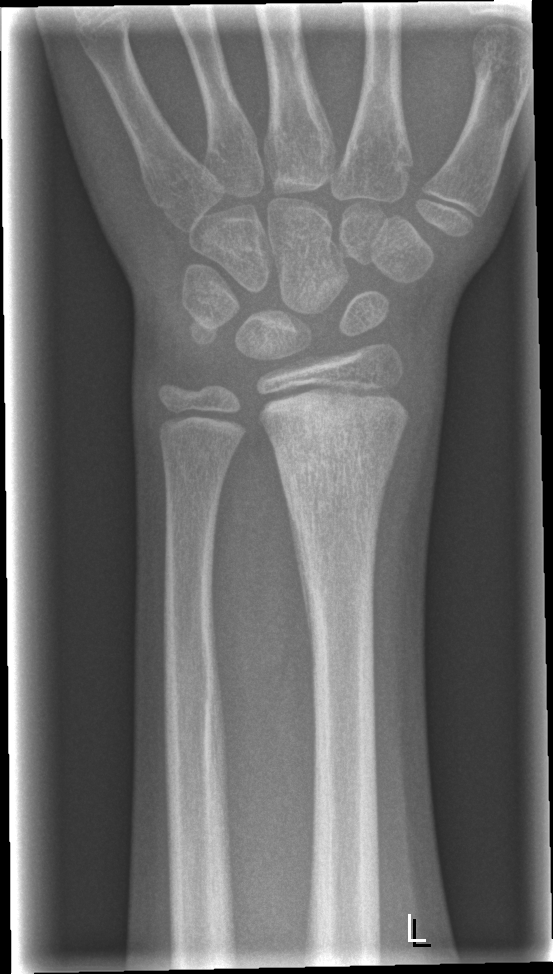

L wrist plain film · pediatric patient (female, age 9.4) · acquired on Siemens · image width 79.6 mm.
Coordinates are [x1, y1, x2, y2] in image pixels.
One periosteal thickening at (left=284, top=487, right=317, bottom=677).
One Fx at (left=255, top=385, right=415, bottom=525).